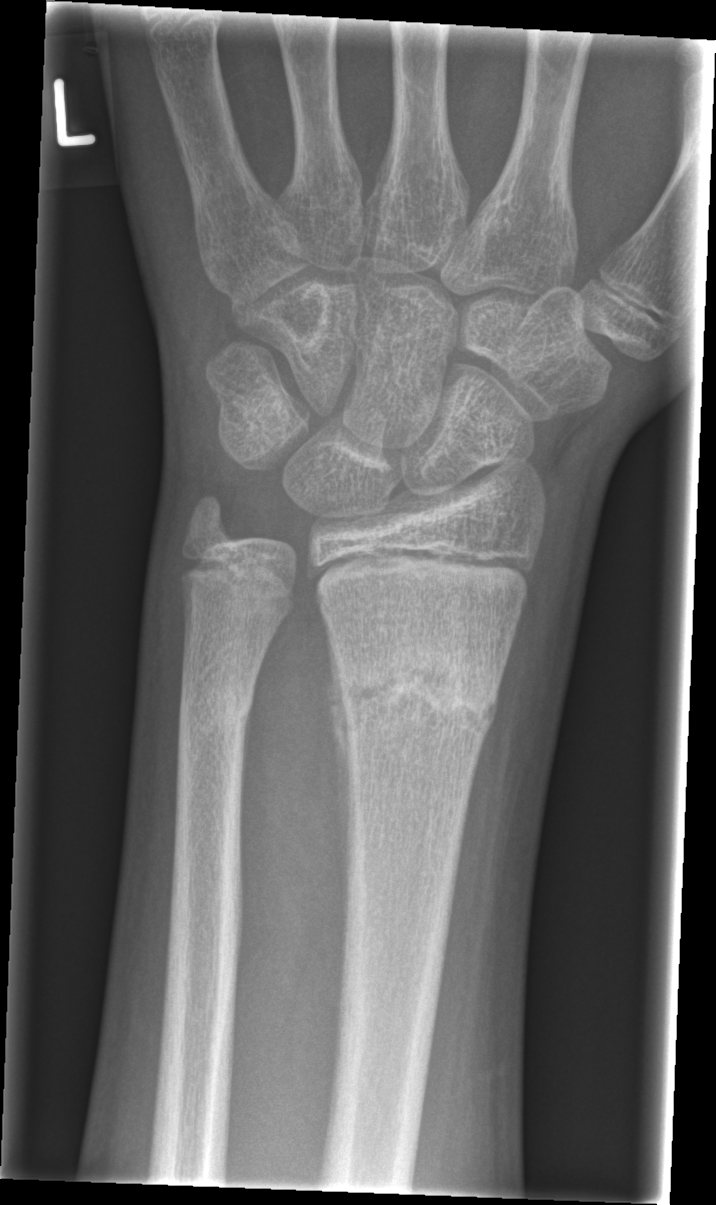
Lt plain radiograph of the wrist; AP projection:
FINDINGS — (pixel coordinates, top-left origin, xyxy) One periosteal thickening at [324, 619, 353, 956]. Fracture classified AO/OTA 23r-M/3.1; 23u-M/2.1. Bone fracture identified at [323, 628, 505, 773]; [174, 663, 259, 748].